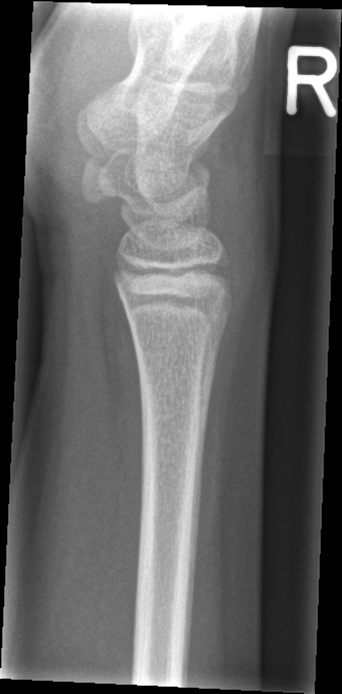

Lateral projection; right wrist X-ray; image size 342x694
No Fx annotated.